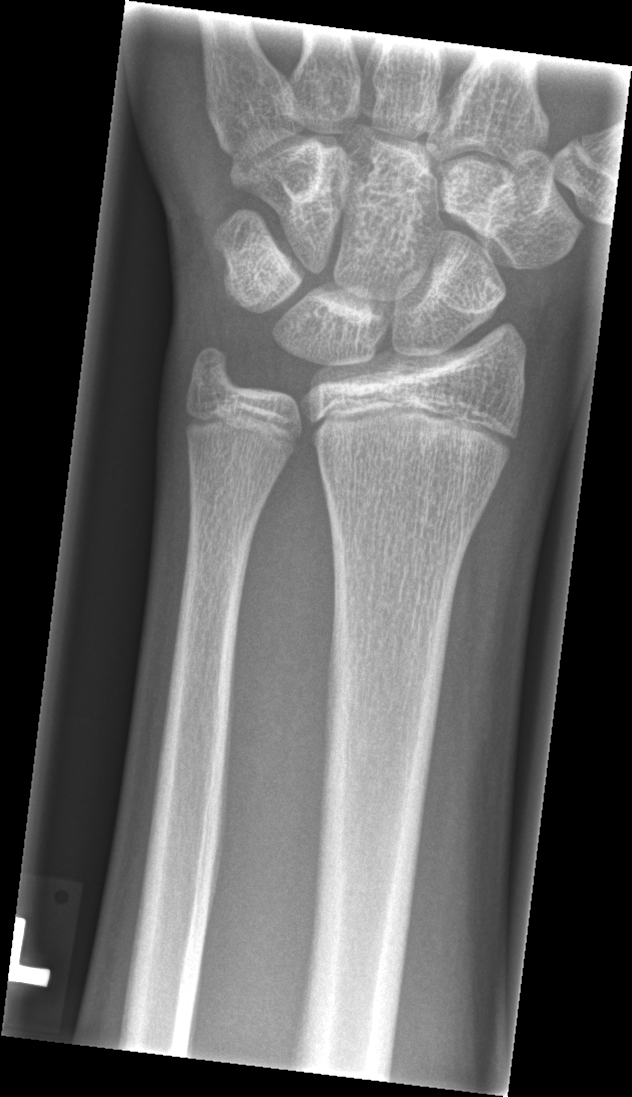 Left pediatric wrist radiograph · AP projection · 15.2y M
bone fracture: none labeled